Frontal projection; right wrist X-ray; subsequent exam; cast in situ:

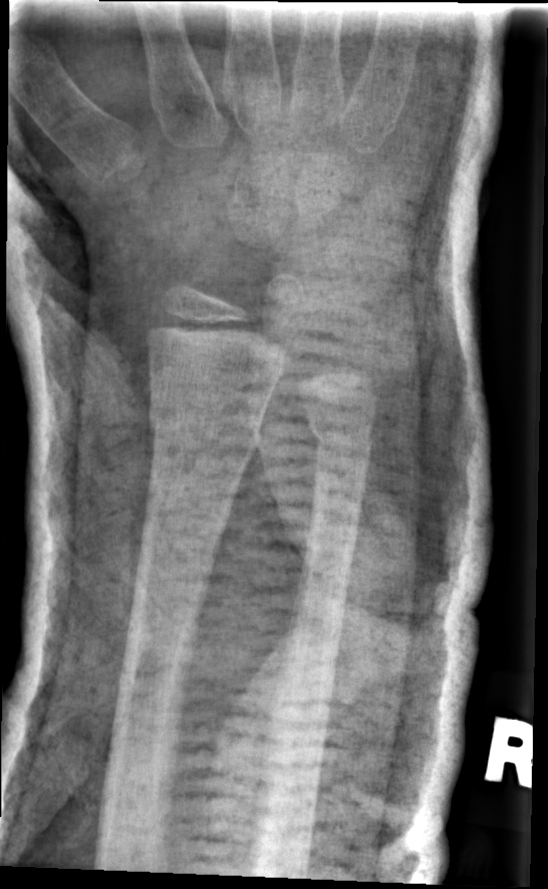
• Two Fx at [x1=144, y1=395, x2=270, y2=463], [x1=303, y1=401, x2=376, y2=464].
• AO code 23-M/2.1.